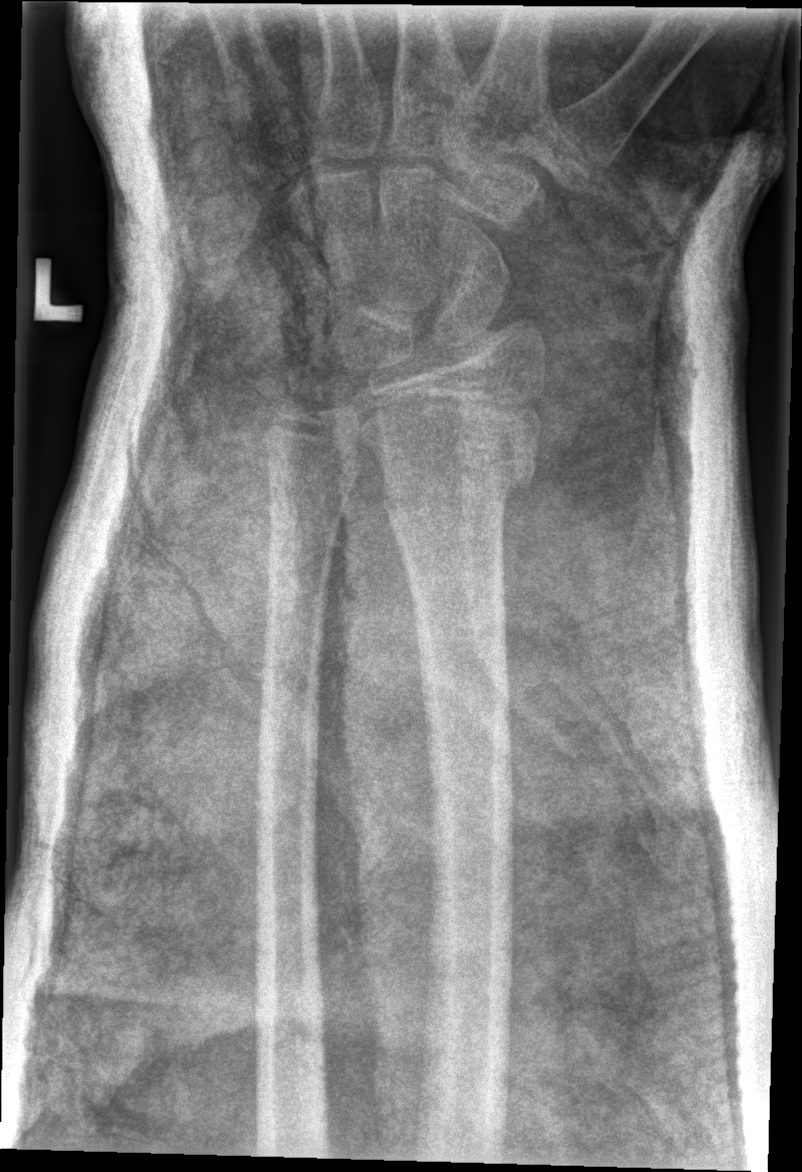 PA projection · Lt wrist radiograph · 11.1y M · cast present
(bounding boxes in image-pixel xyxy)
AO/OTA = 23r-M/3.1; 23u-E/7
Fx = 1 @ 364 420 545 521